Lt wrist XR, lat view, girl, 15.9 yo, detector: Siemens, image width 74.3 mm
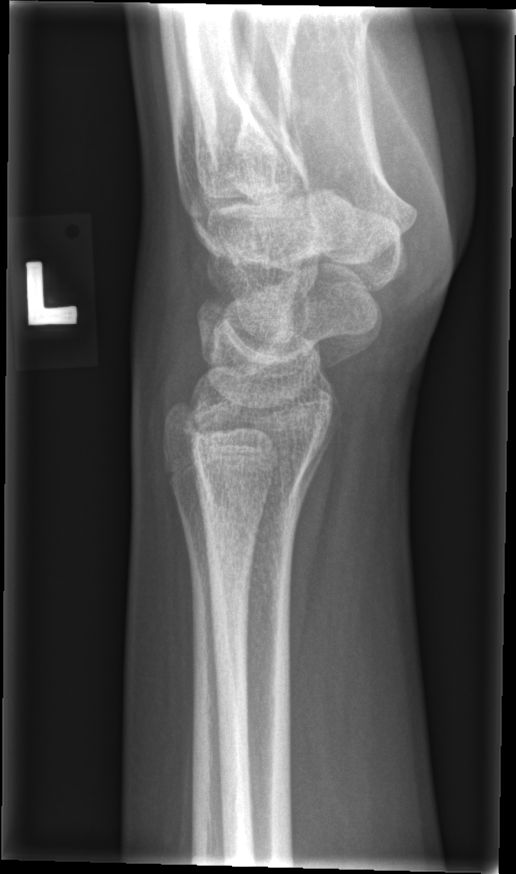

Fracture: none labeled.